Rt plain radiograph of the wrist, posteroanterior projection, image 77.8 mm wide:
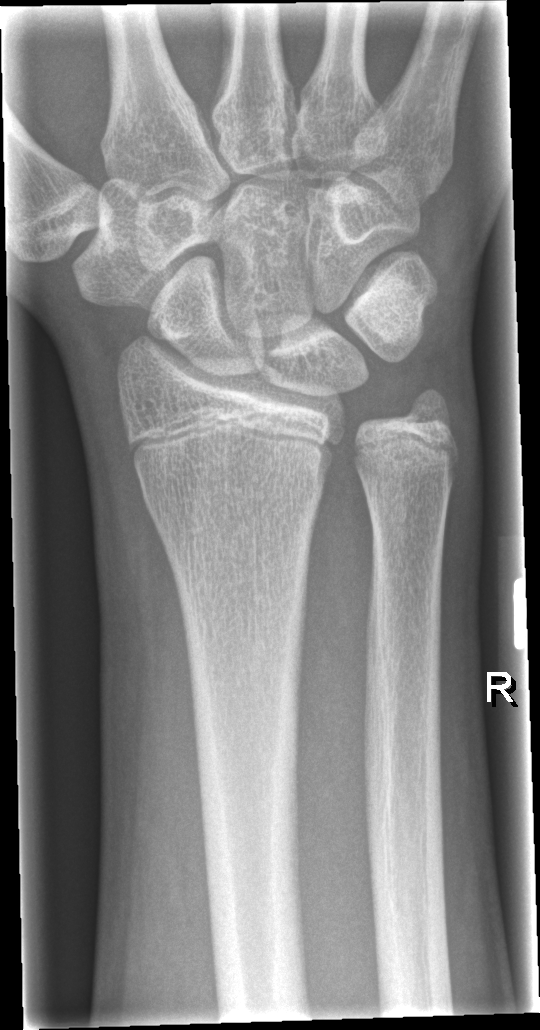

No fracture bounding box.